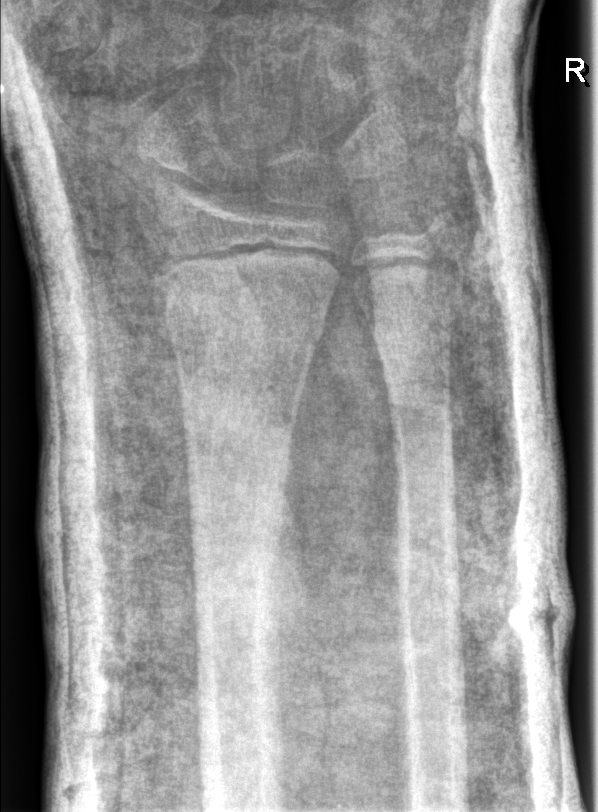
PA/AP, Rt wrist X-ray, follow-up study.
Fx: present but not clearly seen in this view.